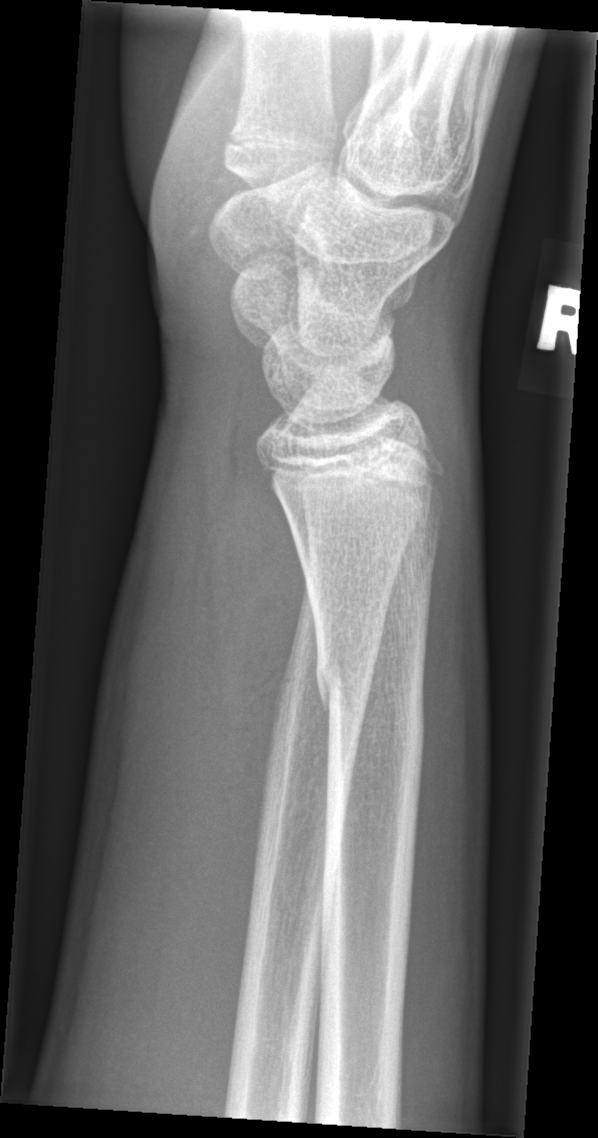
R pediatric wrist radiograph, lateral, pediatric patient (boy, age 15.8), index exam, image size 598x1138 —
FINDINGS — AO/OTA classification: 23r-M/2.1. Fx: <312,648>-<429,765>. Positive pronator fat-pad sign identified at <203,452>-<305,799>.